Lat · Lt wrist plain film · subsequent exam —
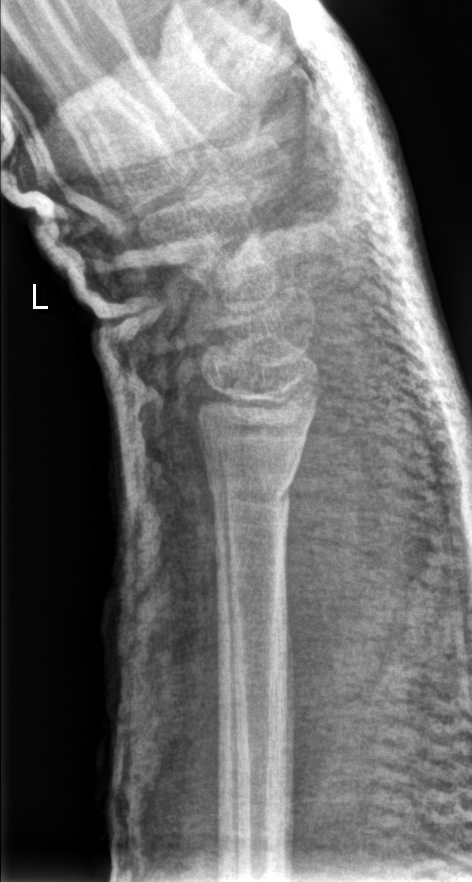

Fracture — (203, 458, 299, 523).